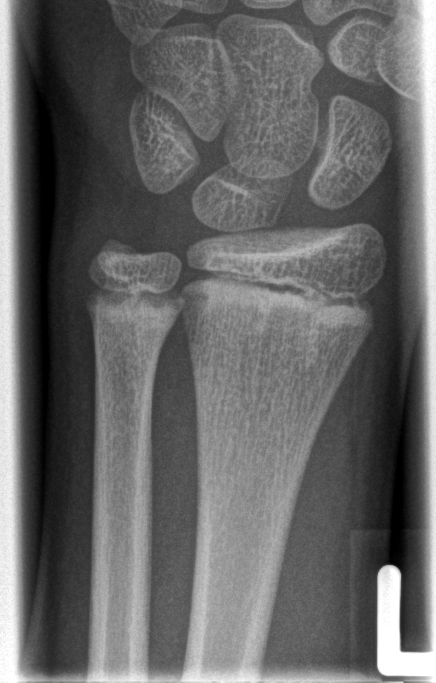
AP · left wrist XR
{"fracture": "none labeled"}